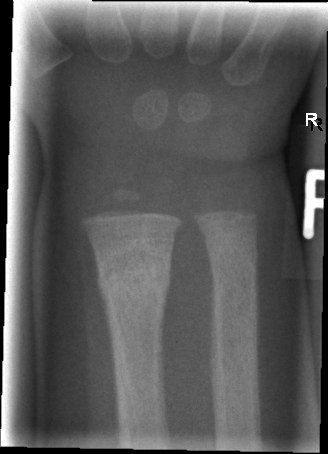

AP projection, R pediatric wrist radiograph, age 1.3 y, female, image width 47.2 mm, 328x454 —
Fx identified at <94,242>-<174,312> <206,243>-<260,297>.